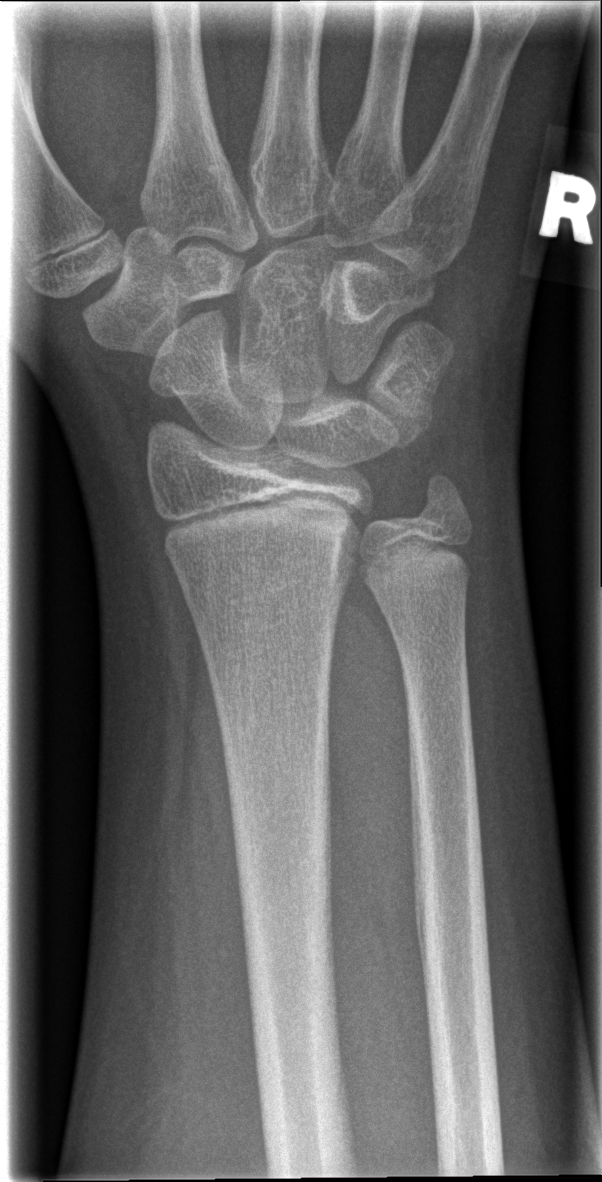

PA/AP projection · right wrist radiograph · 12.7y M · initial study —
Fx = none labeled